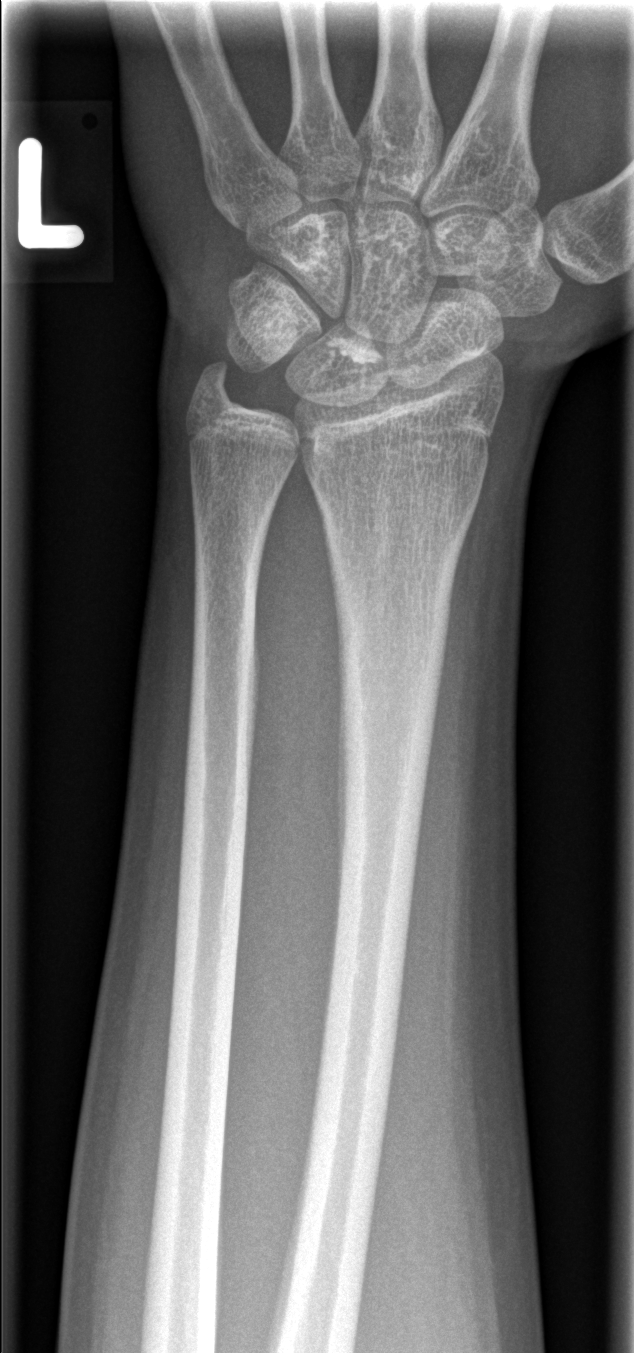 L wrist radiograph · frontal view · 16.3-year-old female · index exam —
Q: Is there a fracture?
A: No Fx annotated